R plain radiograph of the wrist | frontal | pediatric patient (boy, age 11.9) | cast present | detector: Siemens | image width 81.1 mm:
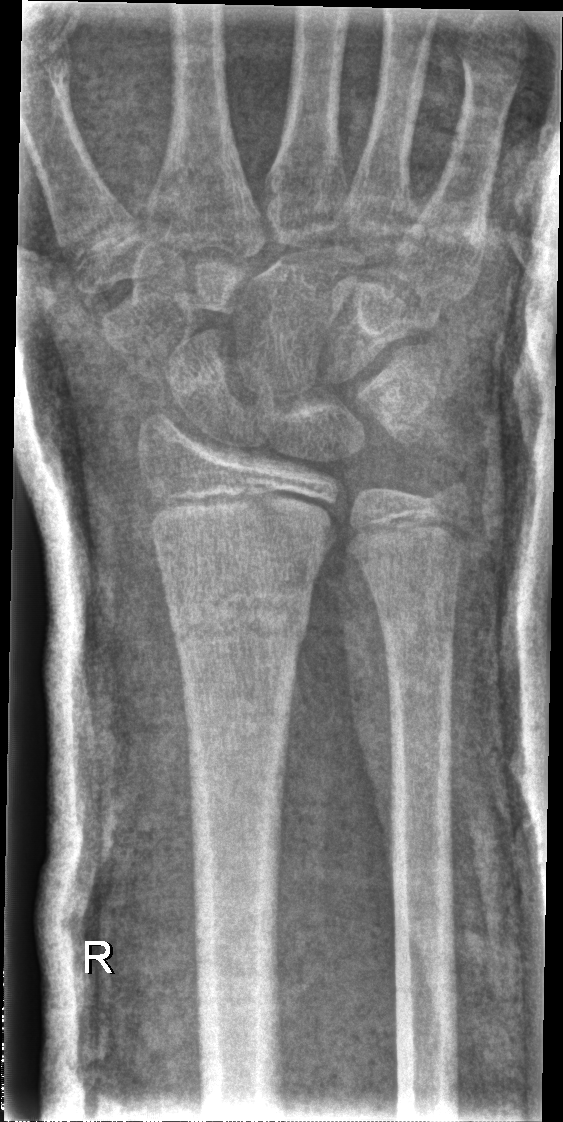 Bounding boxes in image-pixel xyxy. Fx identified at 166 585 314 650. AO/OTA classification: 23r-M/3.1.